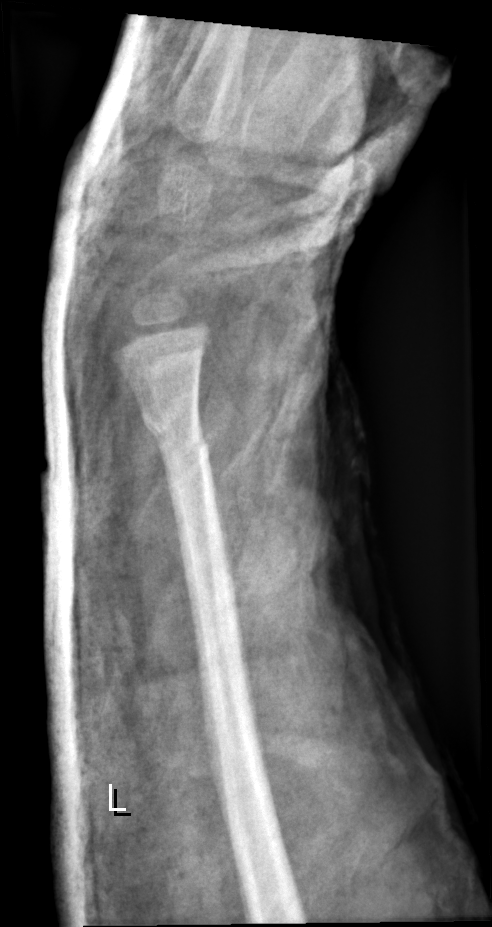 Lateral view | L wrist plain film | pediatric patient (boy, age 3.4) —
* One bone fracture at (left=136, top=402, right=211, bottom=466).
* AO/OTA classification: 23r-M/3.1; 23u-M/2.1.